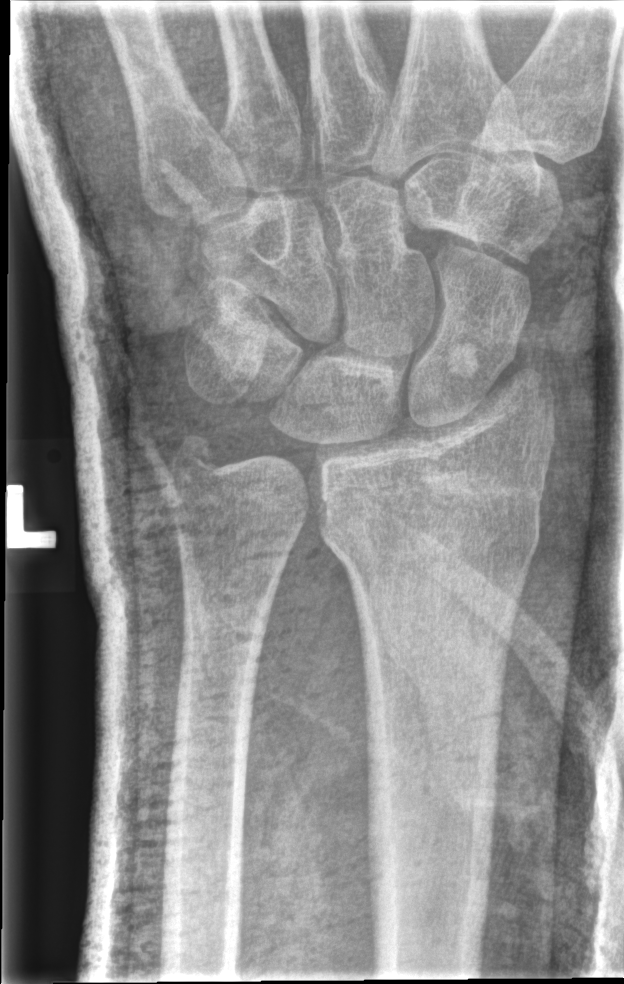 Posteroanterior view · left wrist plain radiograph of the wrist · 17y M · follow-up · cast in situ · Siemens.
(boxes as x1,y1,x2,y2 (top-left / bottom-right, pixel units))
Q: Any fracture seen?
A: Two bone fractures at (left=307, top=480, right=556, bottom=571); (left=162, top=424, right=229, bottom=485)